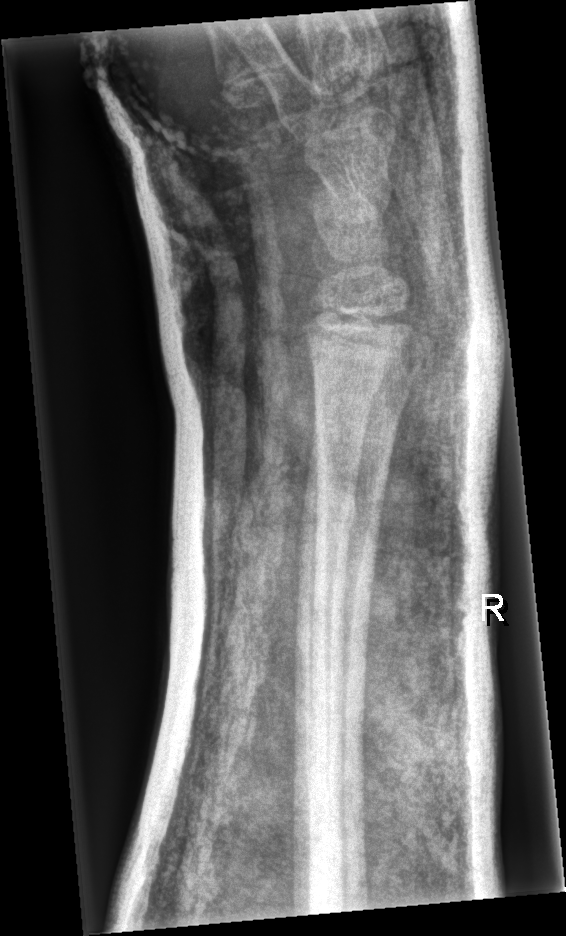 Lateral projection, R wrist plain film, 6.7y F, subsequent exam, cast present, 566 x 936 px:
(pixel coordinates, top-left origin, xyxy)
AO code = 22-D/2.1
Fx = 1 @ bbox(295, 486, 359, 544)